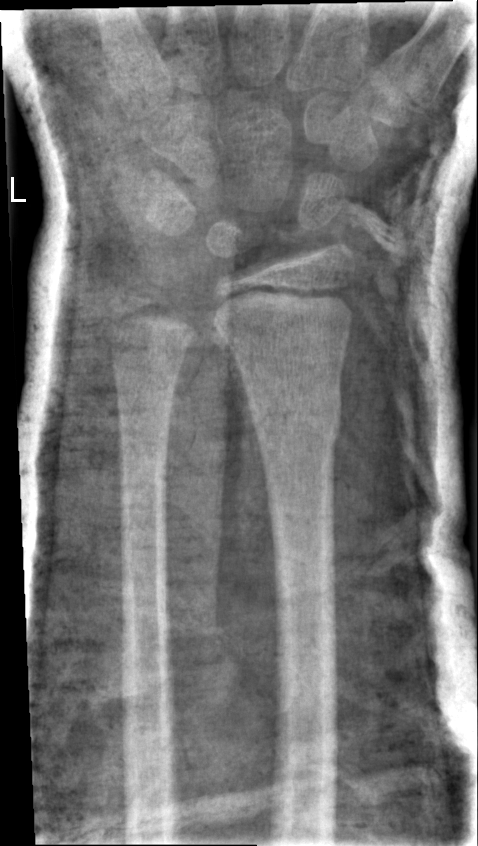

Lt pediatric wrist radiograph · PA/AP · 68.8 mm image width · 478 x 846 px.
Boxes as x1,y1,x2,y2 (top-left / bottom-right, pixel units). Bone fracture identified at bbox(247, 385, 348, 462). Fracture classified AO/OTA 23r-M/3.1.